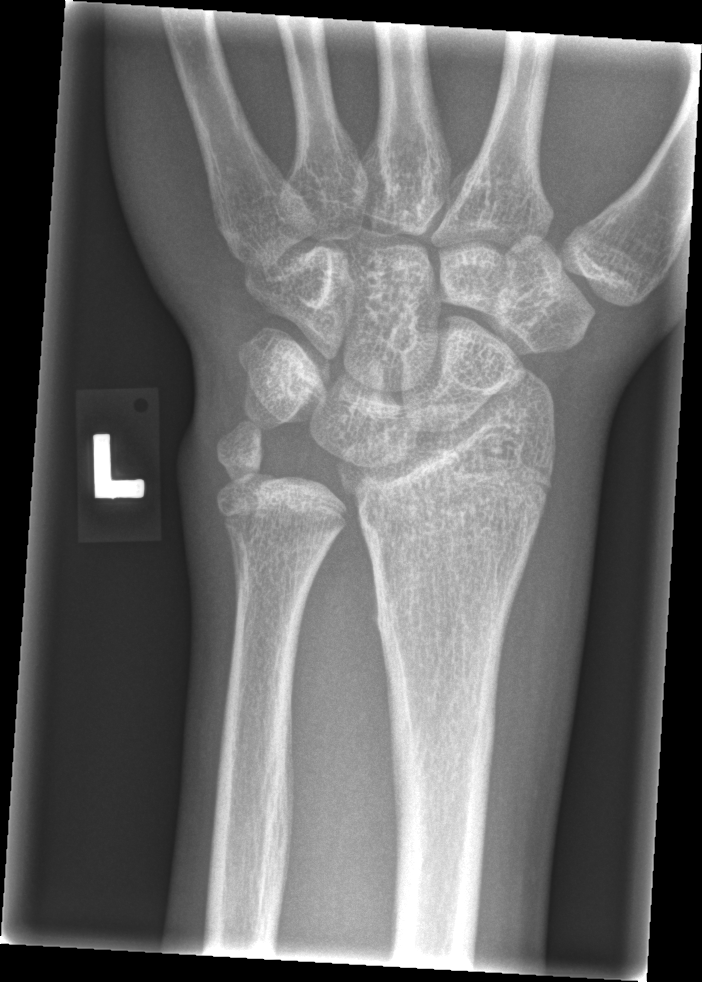
Left wrist pediatric wrist radiograph · PA/AP view · male, 16.4 yo · follow-up study:
• One bone fracture at [x1=210, y1=411, x2=276, y2=505].